L wrist plain film · PA/AP projection · pediatric patient (male, age 12.2).
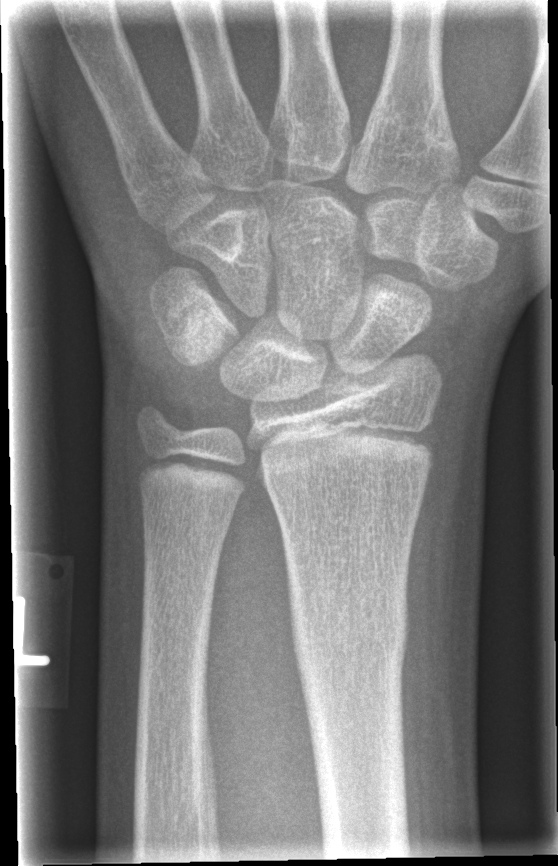 Findings: (bounding boxes in image-pixel xyxy) Bone fracture: (left=283, top=568, right=413, bottom=687).